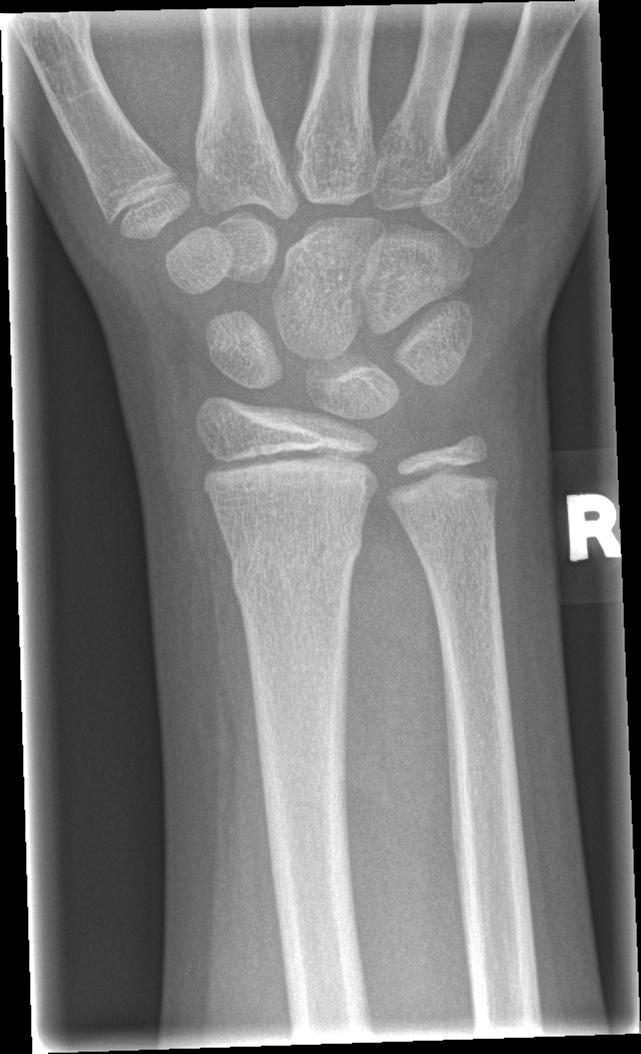 Rt wrist X-ray | frontal | detector: Siemens —
Fracture classified AO/OTA 23r-M/2.1. Fx identified at 229,520,364,604.